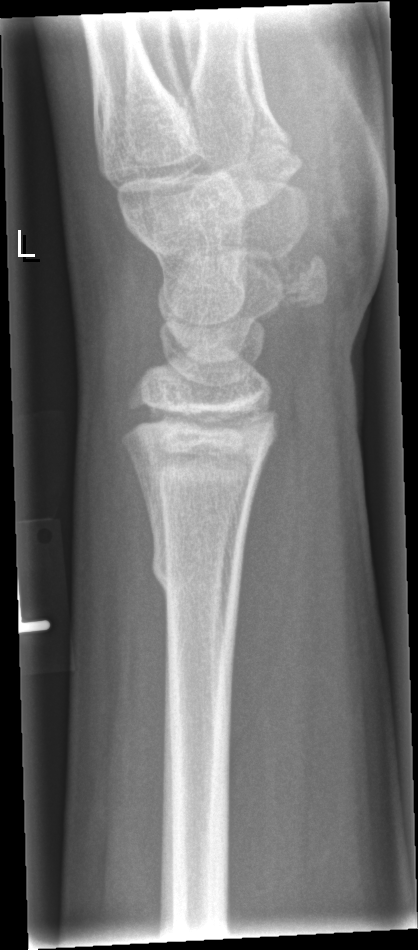
Left wrist plain film | lat | 12.3-year-old male | index exam.
* One fracture at 147 531 248 611.